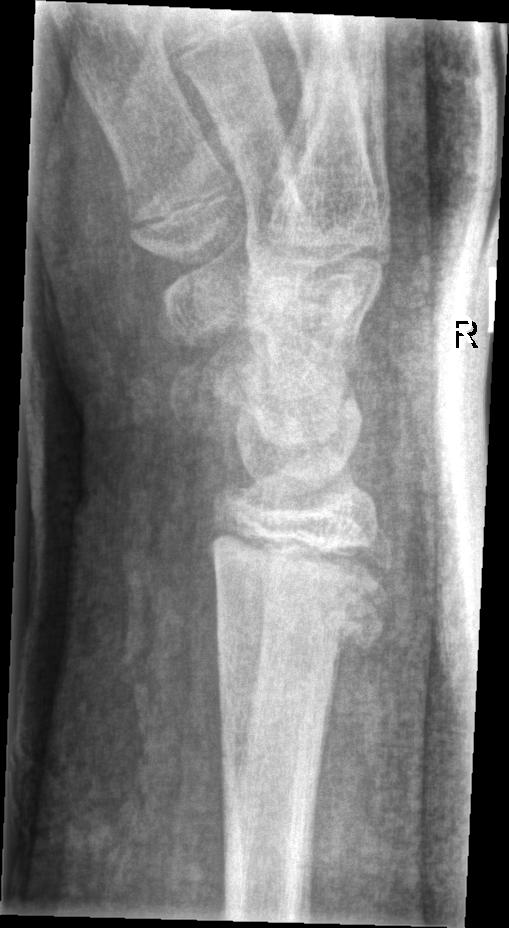 Lat; right wrist radiograph; in cast; image width 73.3 mm.
Pixel coordinates, top-left origin, xyxy. Bone fracture identified at (left=208, top=567, right=394, bottom=681). AO/OTA classification: 23r-M/3.1; 23u-E/7.